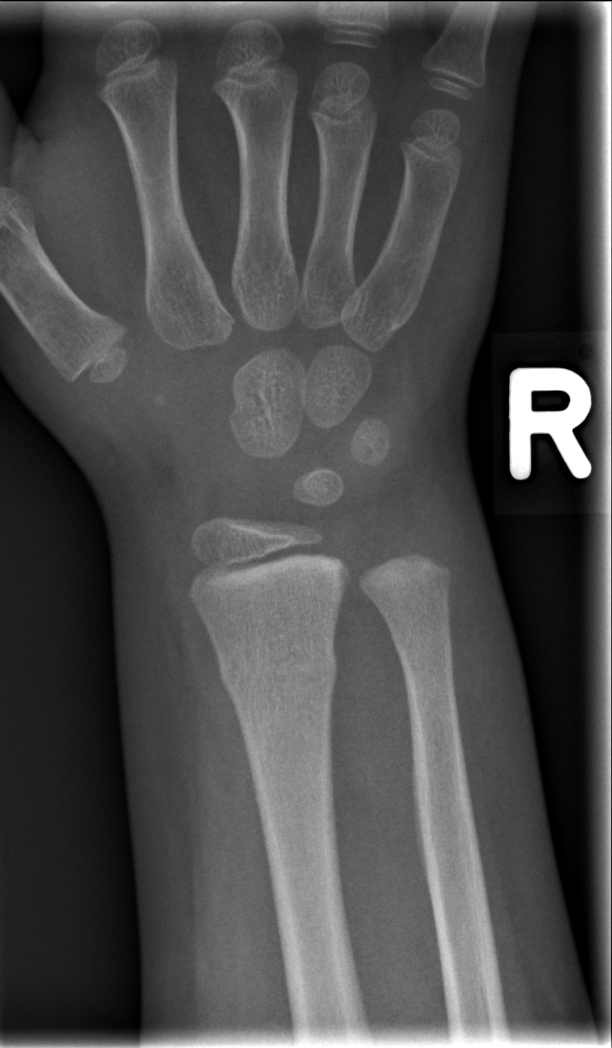

PA, Rt wrist radiograph
(coordinates are [x1, y1, x2, y2] in image pixels)
Q: Fracture present?
A: Fracture: 215,624,342,700 | 385,619,458,673
Q: What is the AO/OTA classification?
A: AO/OTA classification: 23-M/2.1